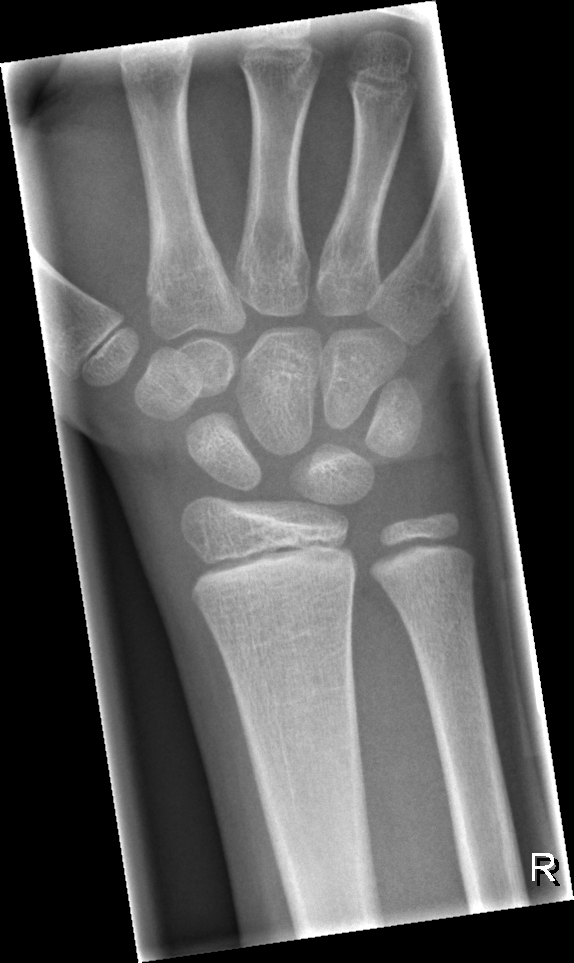 Rt wrist XR; AP projection; pediatric patient (male, age 8.9); index exam; acquired on Siemens; image size 574x963
FINDINGS — No fracture bounding box.